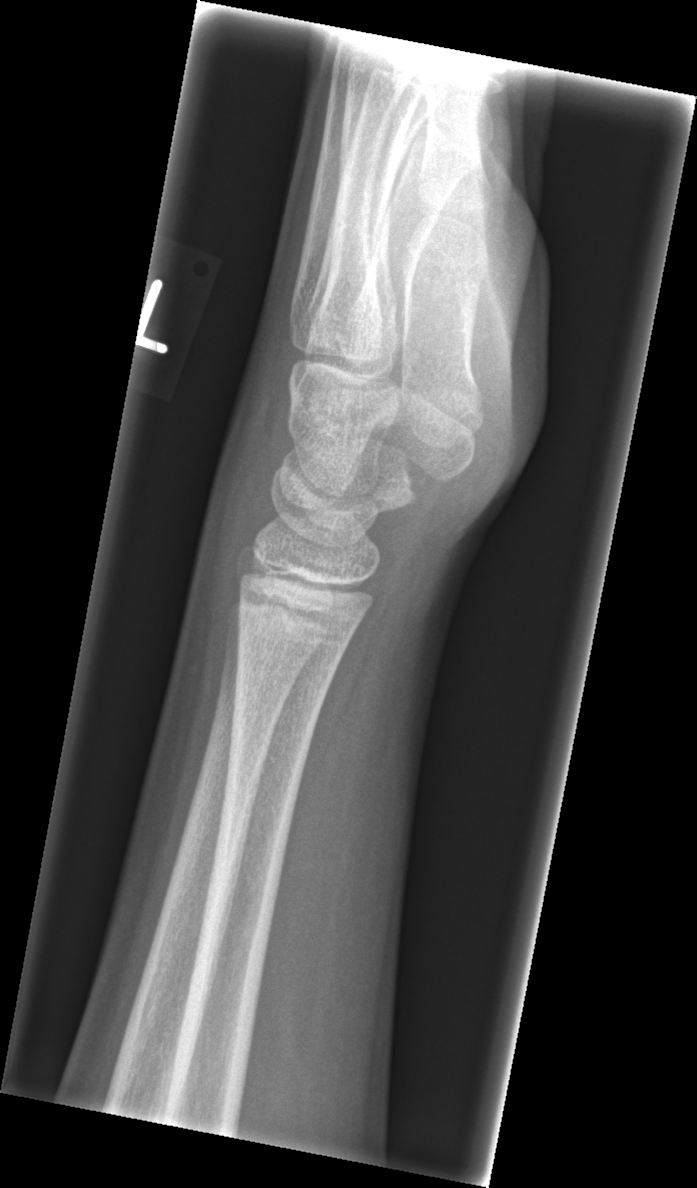
Lat projection, L pediatric wrist radiograph, 11.4y M —
Fx = none labeled